R wrist radiograph; AP projection; acquired on Siemens — 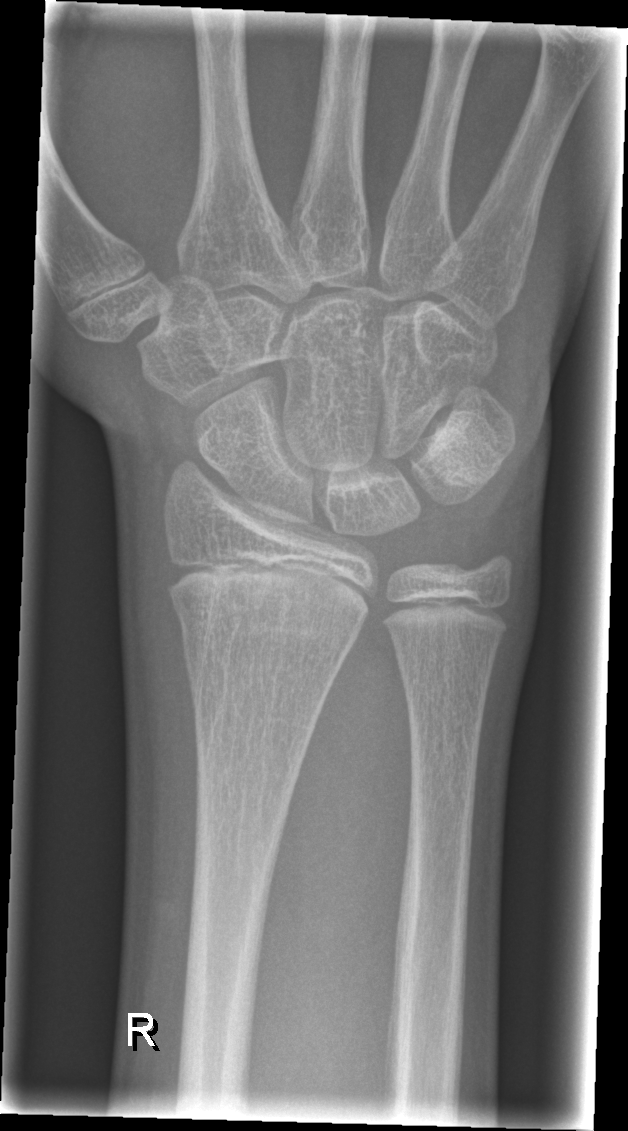
Fracture classified AO/OTA 23r-M/2.1. Fx — (left=171, top=589, right=362, bottom=668).